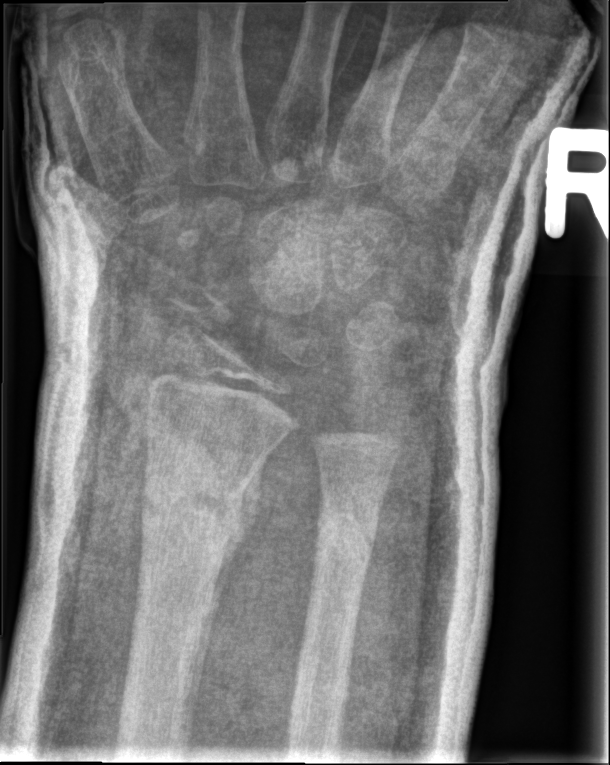 Right wrist X-ray, posteroanterior projection, 7y M —
{
  "periostealreaction": "(186, 533, 249, 739)",
  "ao": "23r-M/3.1; 23u-M/2.1",
  "fracture": "(137, 461, 243, 548), (310, 502, 381, 561)"
}